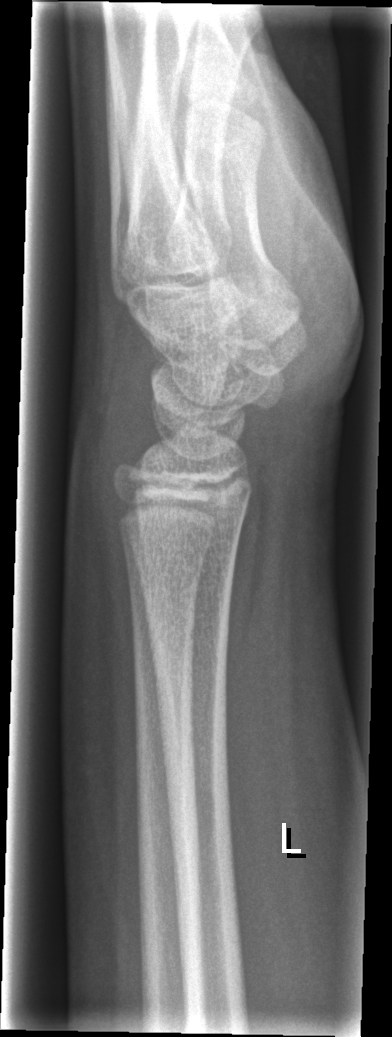 Lateral | Lt wrist plain film | female, 12.4 yo | presentation radiograph.
Fx: none.